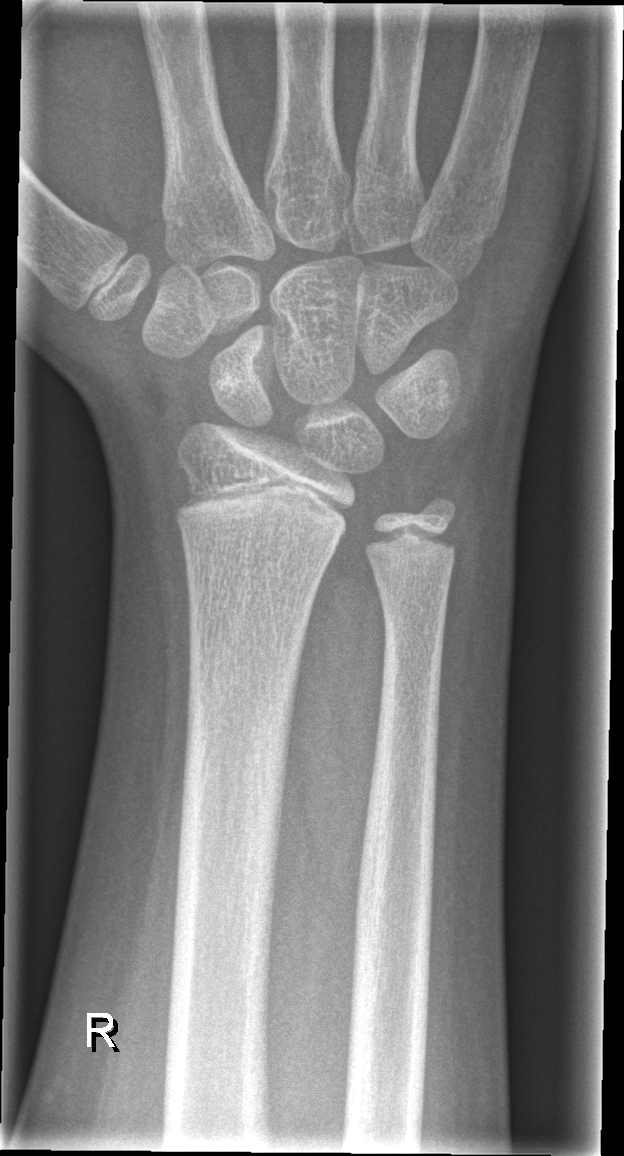

Right wrist XR; AP view; 13.1y M; 624x1156
FINDINGS: No Fx annotated.